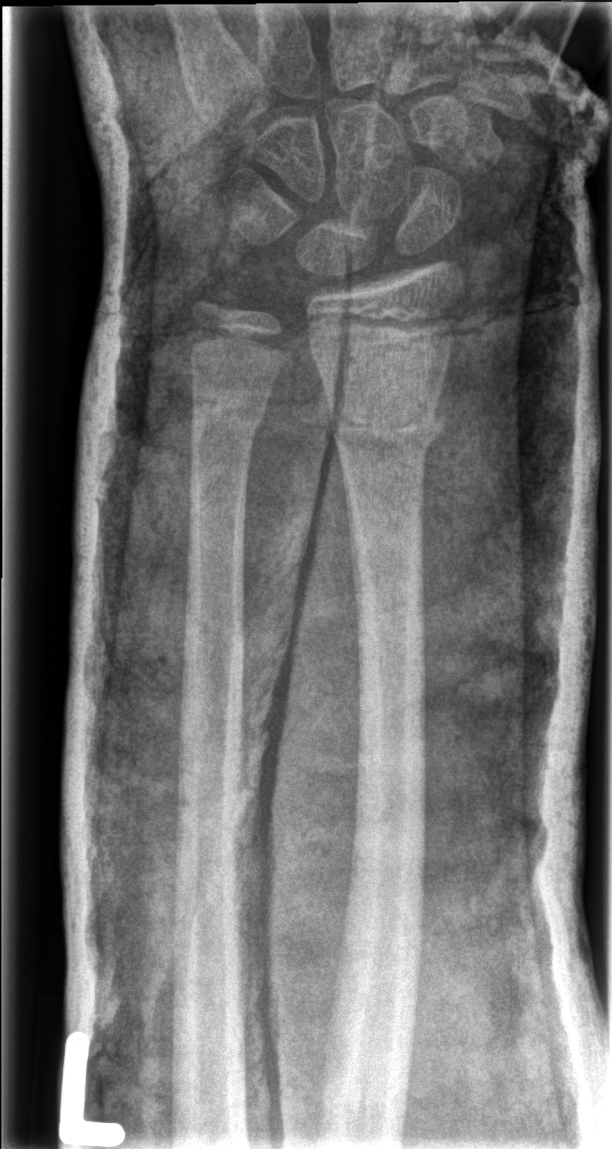

PA/AP projection; left wrist radiograph
Bone fracture: (327, 400, 453, 456), (187, 392, 269, 442). AO code 23r-M/3.1; 23u-M/2.1.